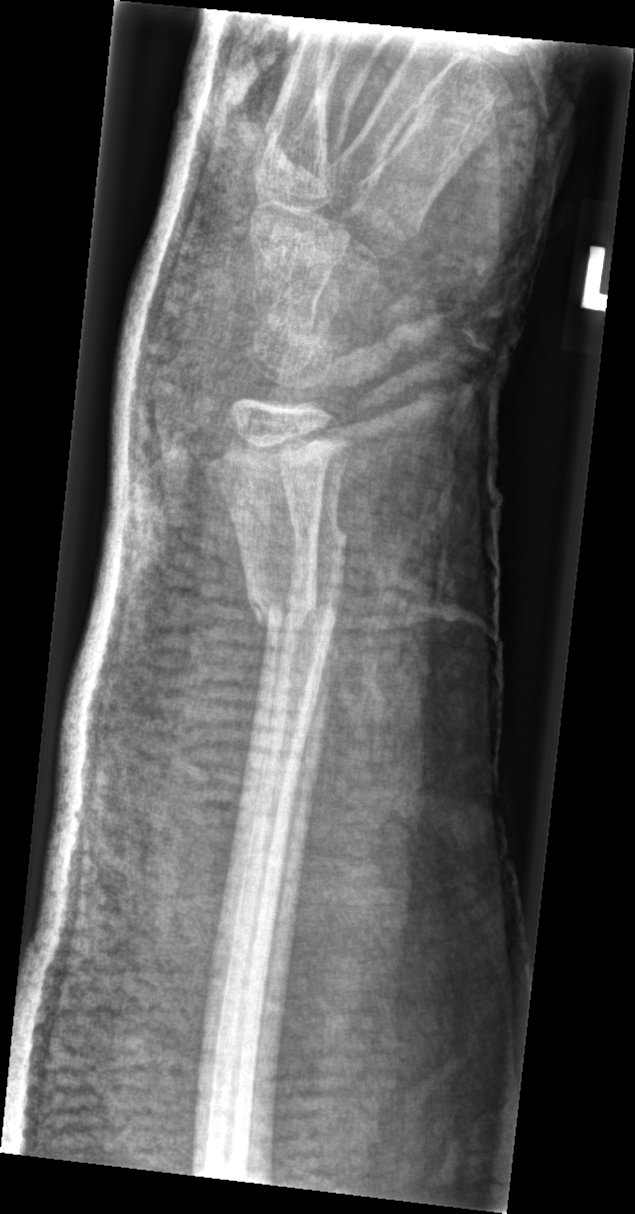
Lat projection, left wrist XR, pediatric patient (girl, age 5.5), imaged through cast.
Coordinates are [x1, y1, x2, y2] in image pixels. Bone fracture: bbox(243, 575, 345, 652), bbox(287, 506, 351, 567). Fracture classified AO/OTA 23-M/3.1.